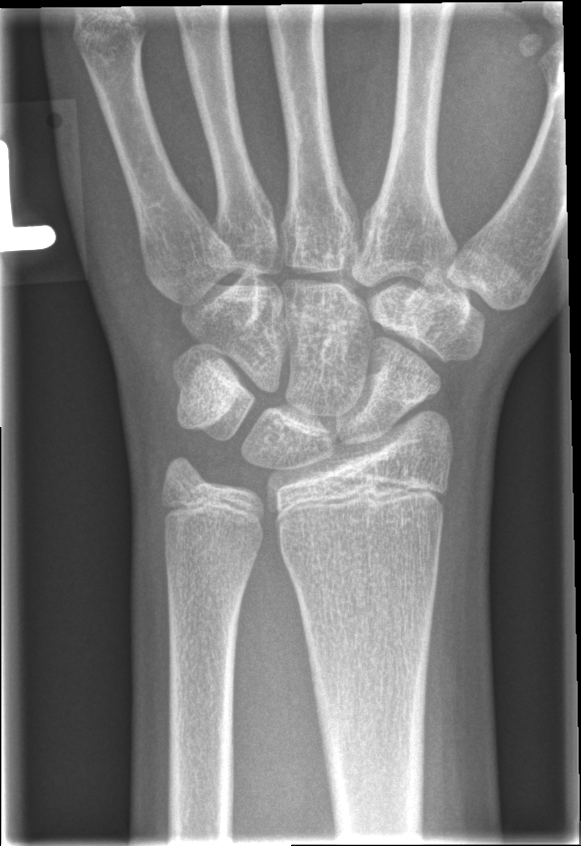
Left pediatric wrist radiograph, frontal projection, 12.6y F, image width 83.7 mm —
No fracture annotation.